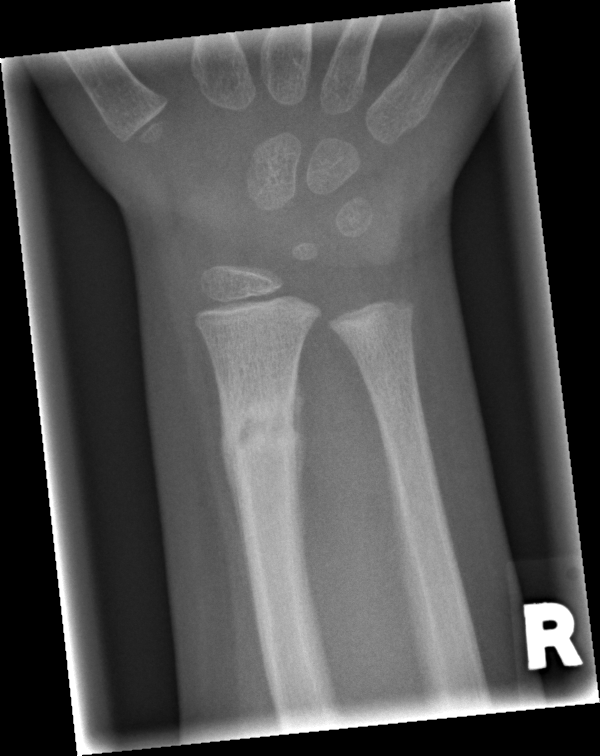
PA · Rt wrist plain film · age 3.6 y, male:
Findings: One fracture at (220, 383, 304, 479). Periosteal reaction — (221, 415, 245, 556), (291, 364, 304, 536).